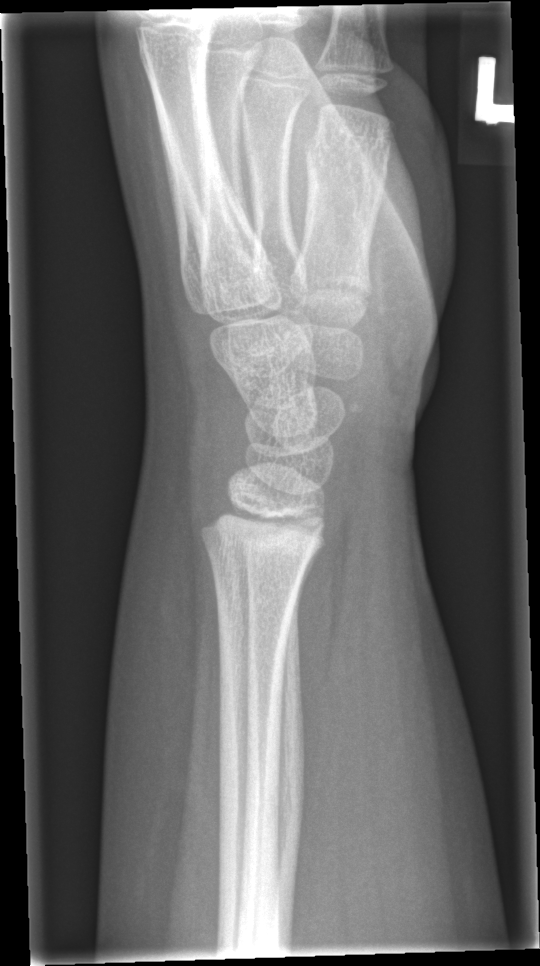
Left wrist pediatric wrist radiograph · lateral · age 6.8 y, female · detector: Siemens · 540 by 966 pixels
Bone fracture: none labeled